Lt plain radiograph of the wrist; lateral; 11.4-year-old female; Siemens. 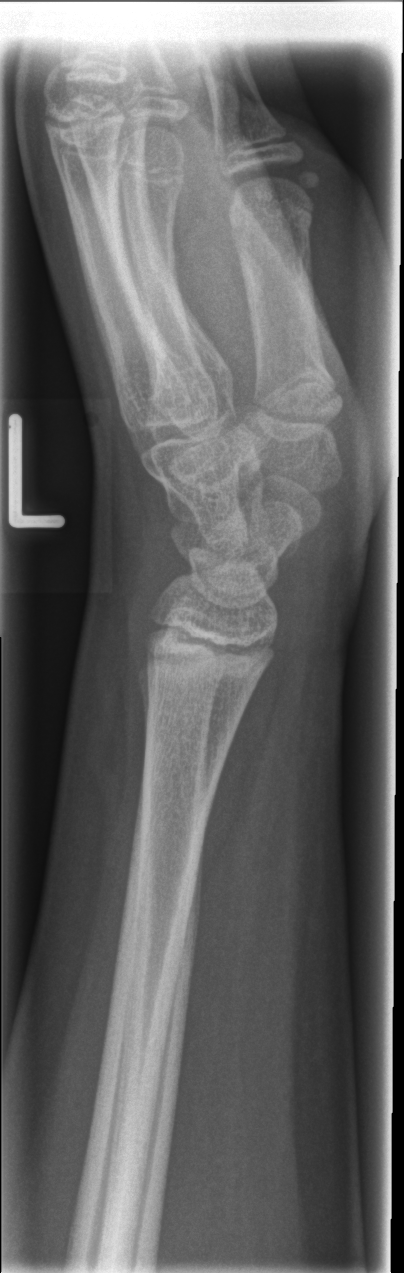

{"fracture": "none labeled"}